Lateral view; L wrist X-ray; age 9.4 y, female; acquired on Siemens.
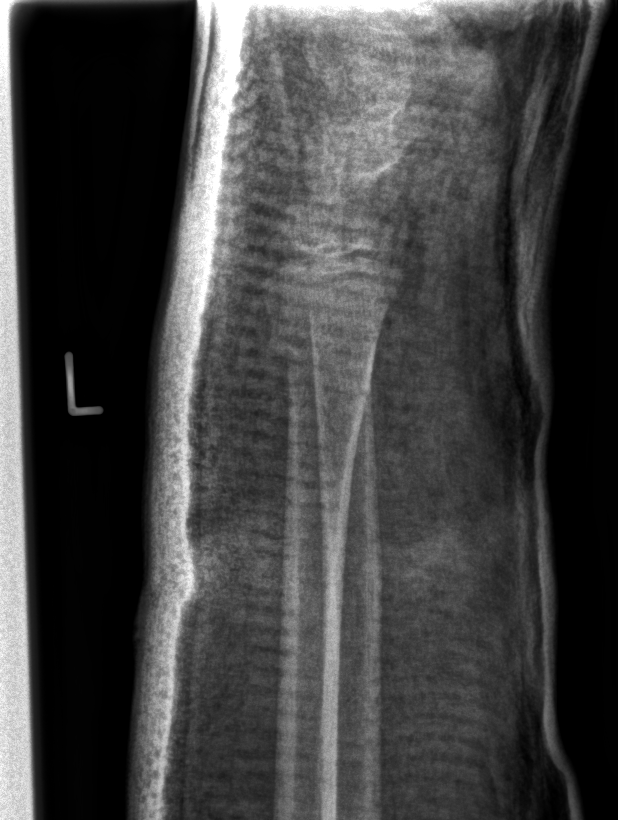
Findings: (coordinates are [x1, y1, x2, y2] in image pixels) Fx — <263,319>-<380,417>. AO/OTA classification: 23r-M/3.1.